Left wrist XR, frontal projection:
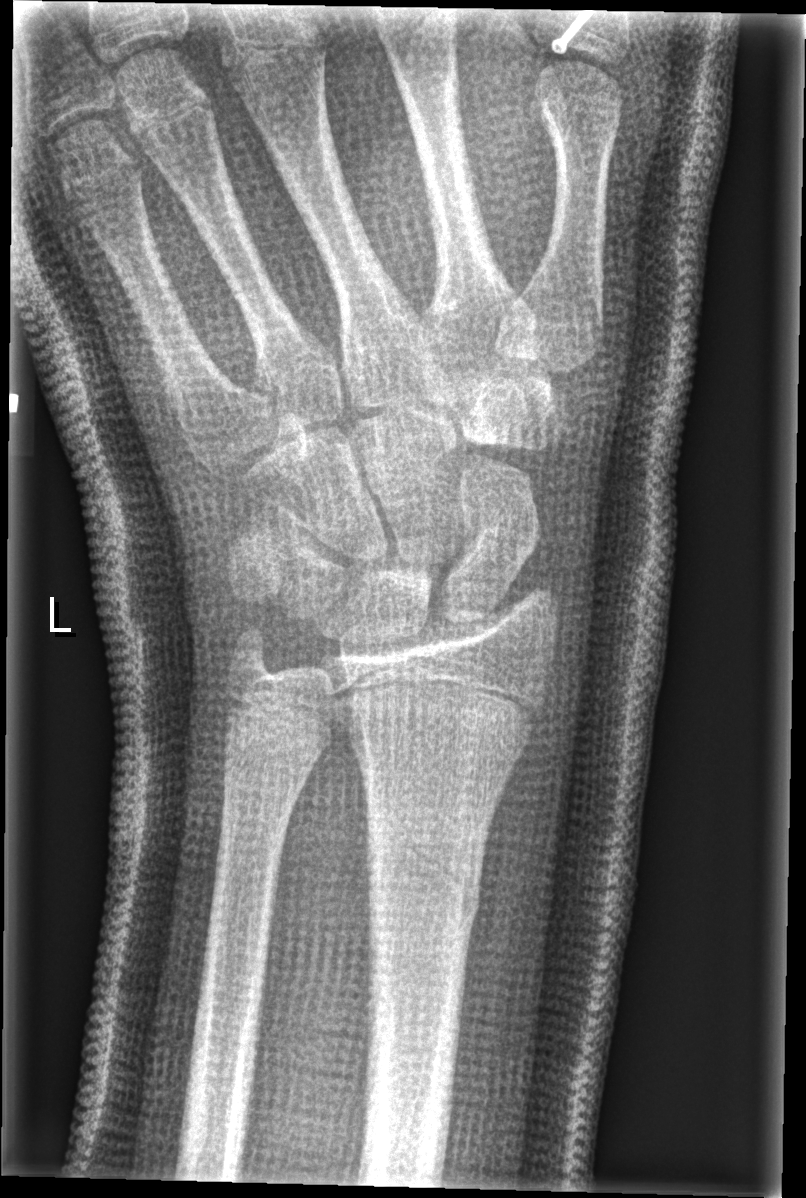

(boxes as x1,y1,x2,y2 (top-left / bottom-right, pixel units))
AO classification: 23r-M/3.1
fracture: 1 @ (362, 809, 484, 939)